Frontal view; R wrist XR; equivocal findings:

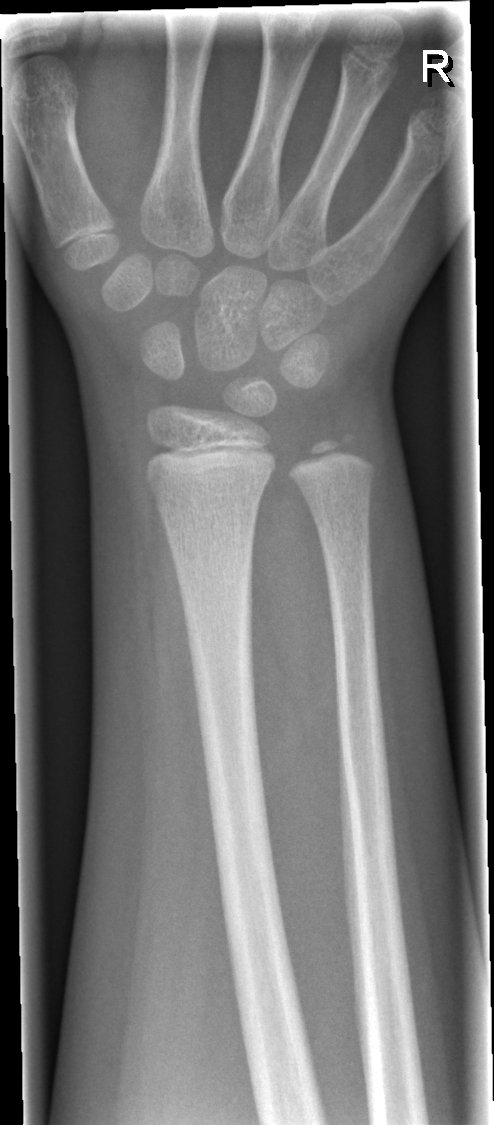
No fracture labeled.